Frontal view, left wrist XR, follow-up, imaged through cast, Siemens, 89.6 mm image width, image size 622x1084 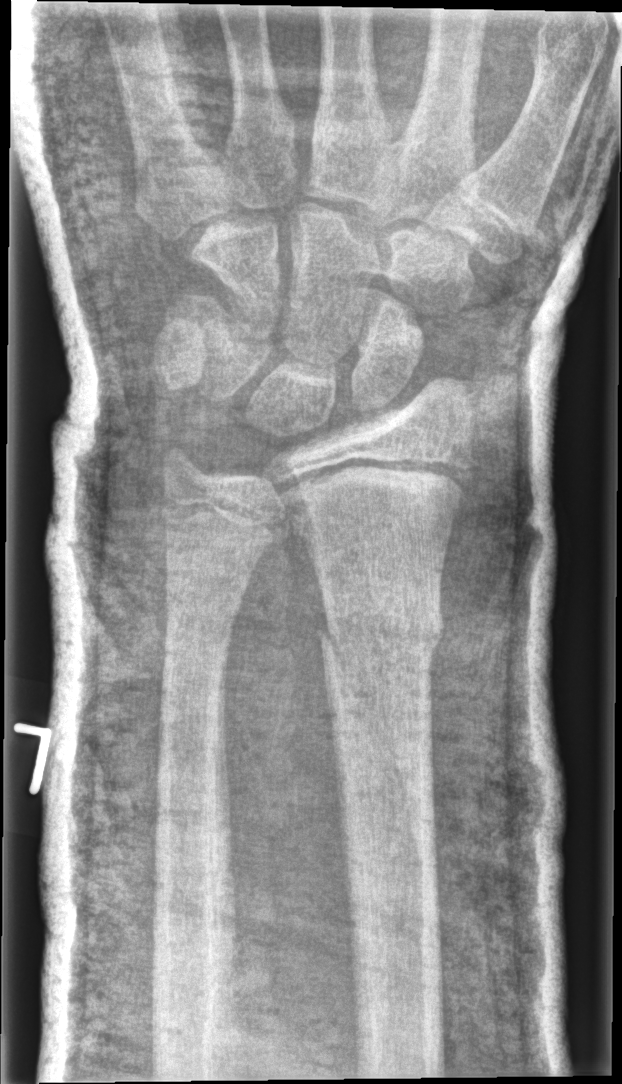
  ao: 23-M/3.1
  fracture: (310, 606, 447, 662)